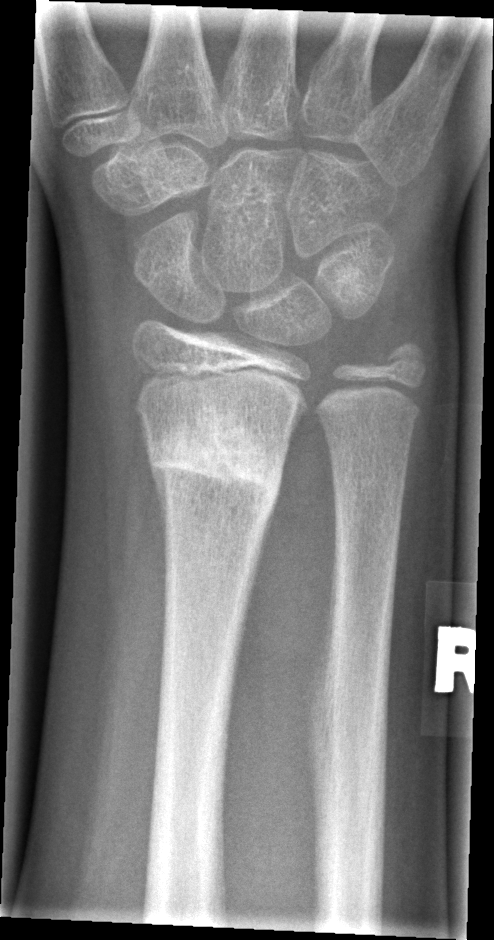
Frontal; Rt wrist plain film; age 8.5 y, girl; follow-up; detector: Siemens; 71.1 mm image width —
Pixel coordinates, top-left origin, xyxy. Two Fx at 143 409 288 521 | 372 333 436 395. Osteopenia.